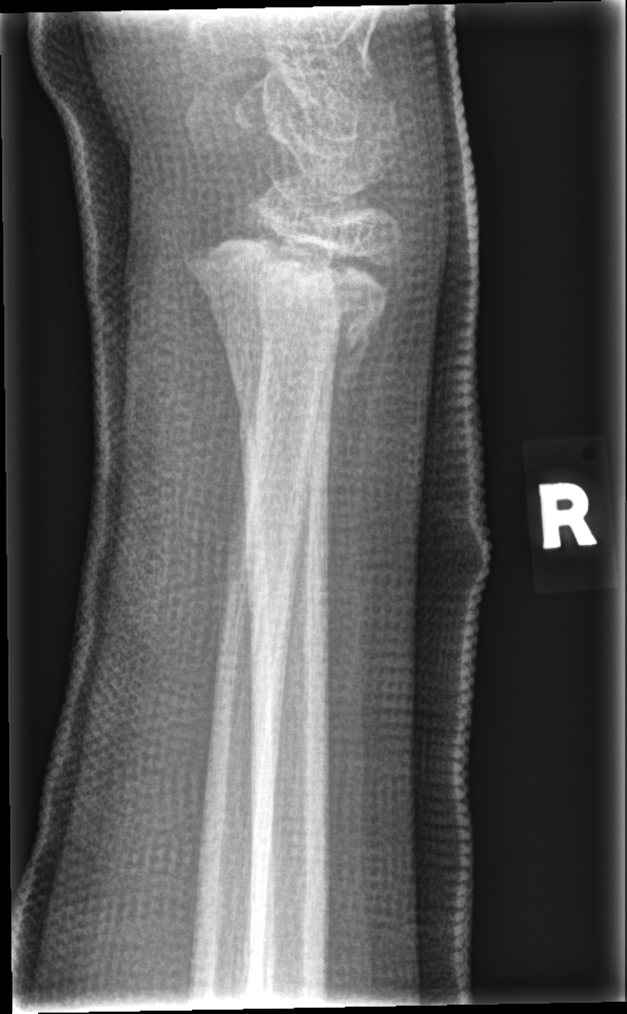 Lateral view, right wrist plain film, cast in situ, 627 by 1014 pixels:
One fracture at [x1=178, y1=222, x2=400, y2=379].